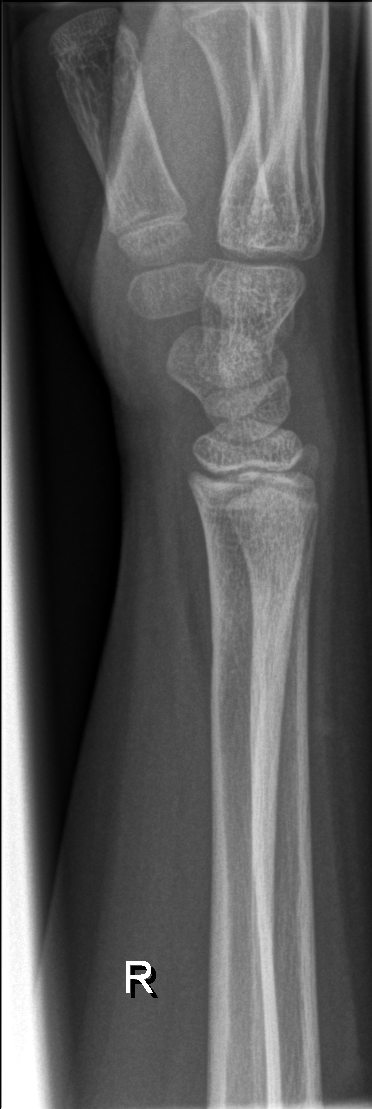
Rt wrist radiograph; lat projection; girl, 10.7 yo; initial study; 53.6 mm image width:
Findings: (bounding boxes in image-pixel xyxy) Bone fracture identified at [x1=203, y1=541, x2=301, y2=691].